Lt plain radiograph of the wrist · lateral view · 9.6y F · 545 x 1002 px

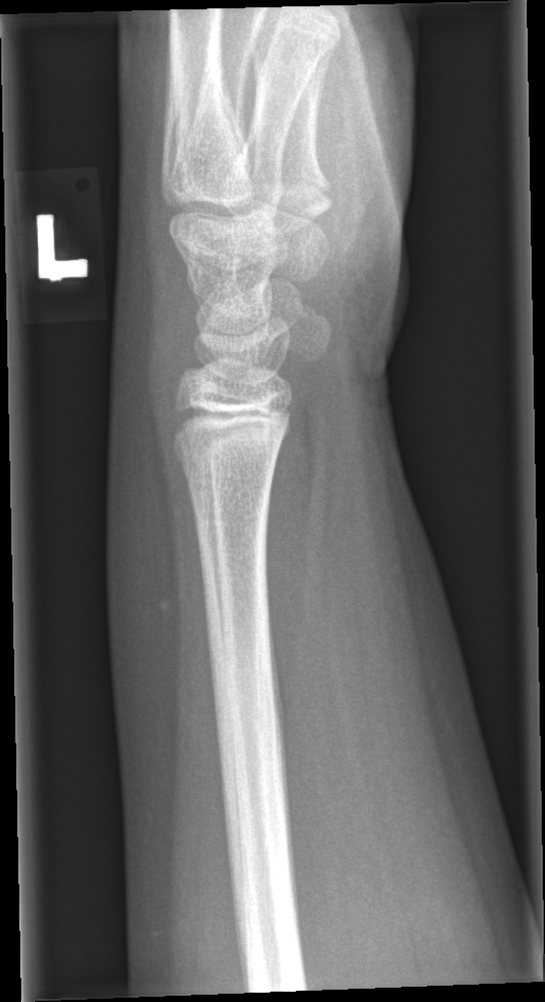
FINDINGS: No fracture annotation.